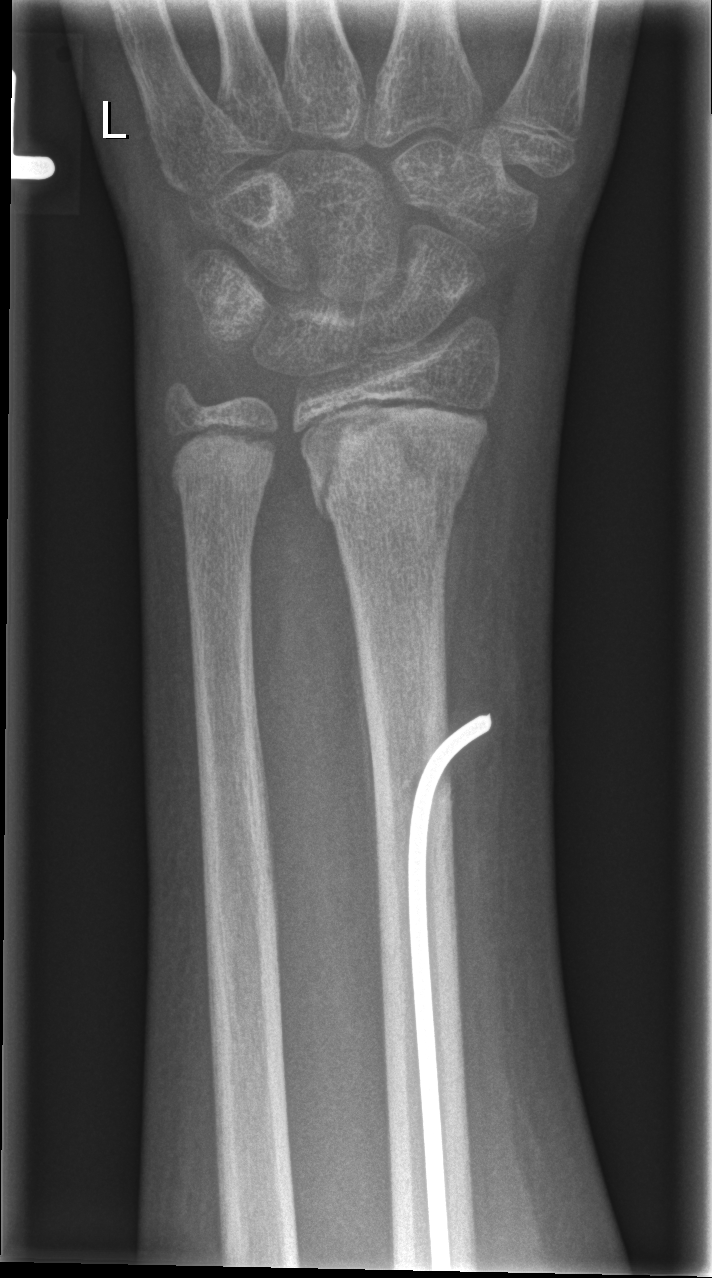

Left wrist pediatric wrist radiograph, PA/AP projection, pediatric patient (male, age 12.8), 102.5 mm image width.
Periosteal reaction identified at [x1=350, y1=578, x2=384, y2=987]; [x1=441, y1=430, x2=493, y2=683].
Metallic implant: [x1=403, y1=710, x2=496, y2=1272].
AO/OTA classification: 23r-E/2.1; 23u-M/2.1.
Fx: [x1=302, y1=388, x2=496, y2=528]; [x1=165, y1=417, x2=280, y2=502].